Posteroanterior | R pediatric wrist radiograph | 6.6y F — 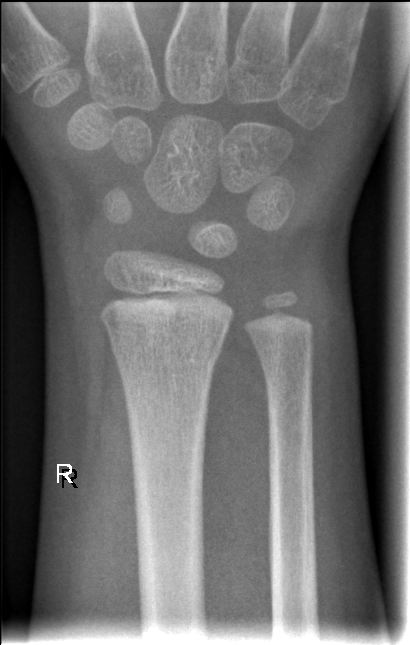

(bounding boxes in image-pixel xyxy)
Fx: [109, 331, 225, 379]